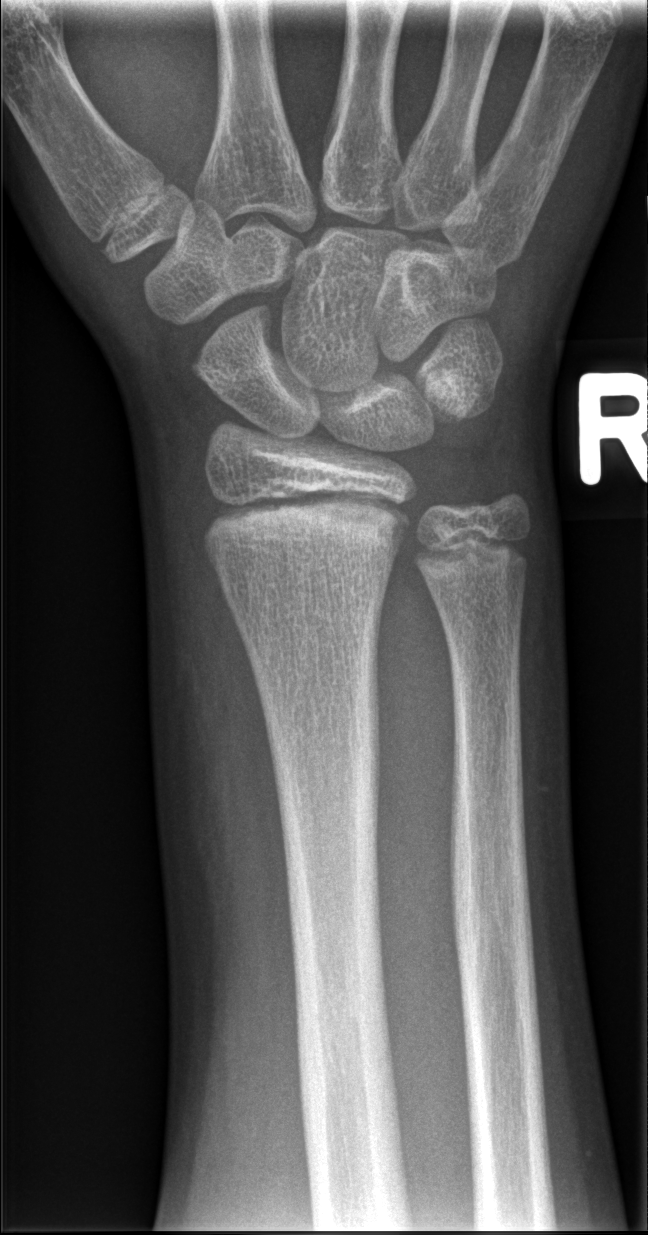

R plain radiograph of the wrist, frontal projection, image width 93.3 mm —
Fx — bbox(198, 488, 415, 562).